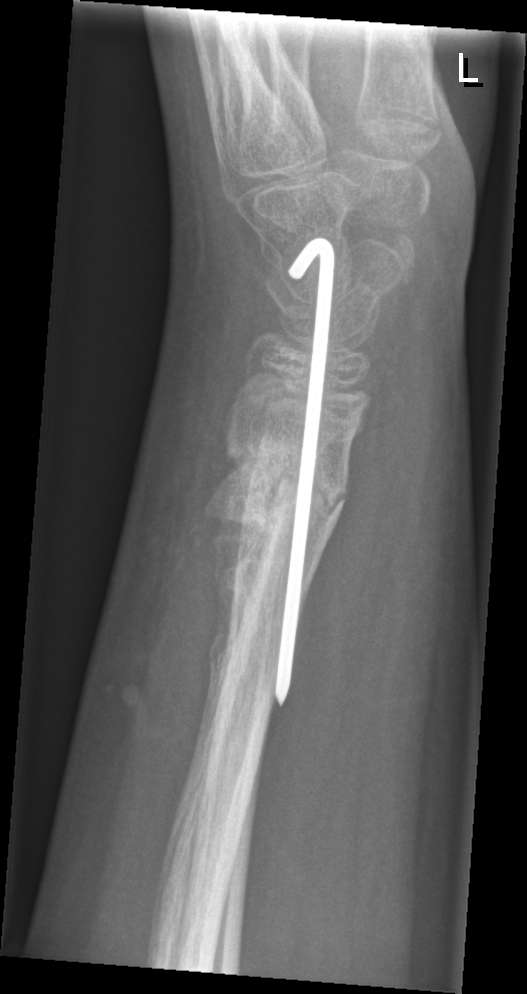 Lateral view | L wrist X-ray | acquired on Siemens:
• Metal: (273, 231, 340, 709).
• Reduced bone mineral density.
• Fx identified at (201, 438, 351, 548).